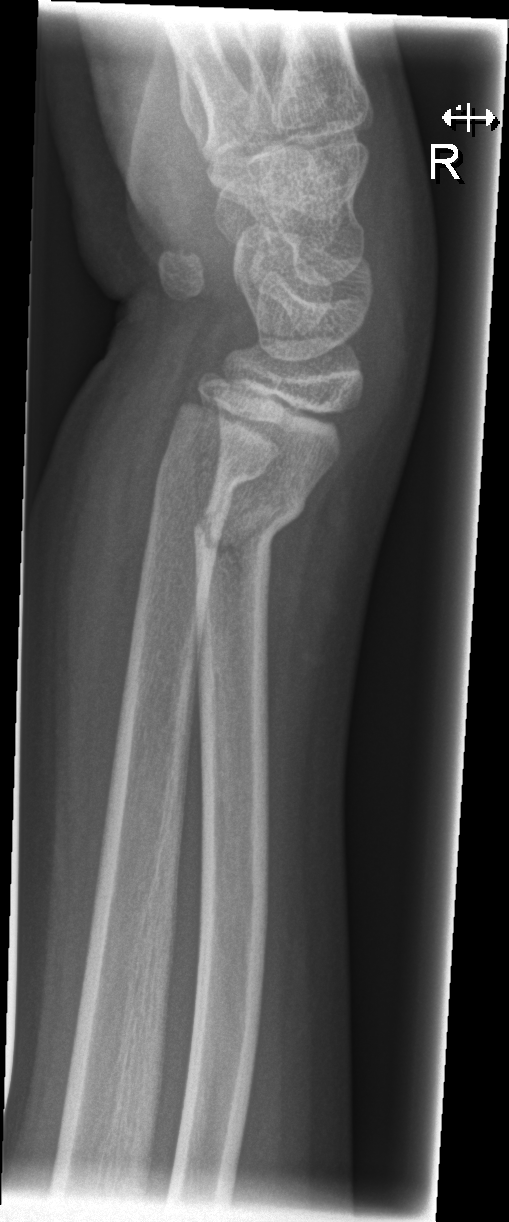
Right pediatric wrist radiograph | lat | presentation radiograph | 73.3 mm image width:
{
  "_coords": "coordinates are [x1, y1, x2, y2] in image pixels",
  "fracture": "2 @ 189,486,312,583; 146,443,270,512",
  "softtissue": "1 @ 24,324,190,811"
}